Lateral projection, R wrist plain film, age 11.9 y, boy, acquired on Siemens, image size 416x971 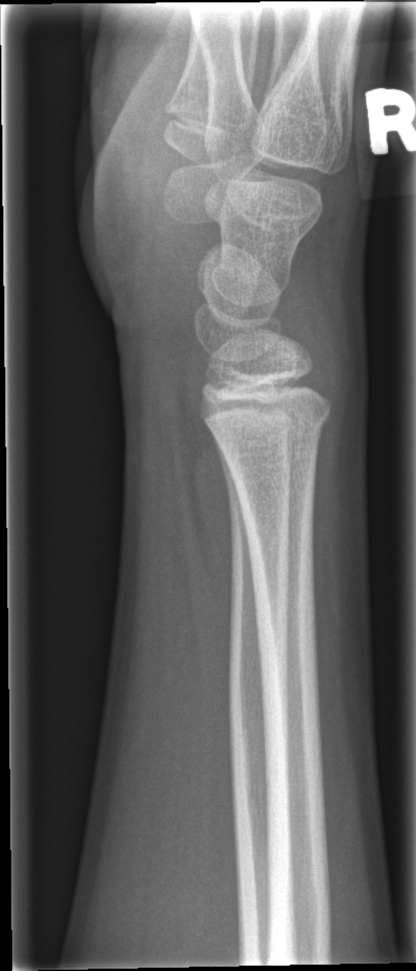

AO code: 23r-M/2.1
Fracture: (left=205, top=397, right=334, bottom=444)